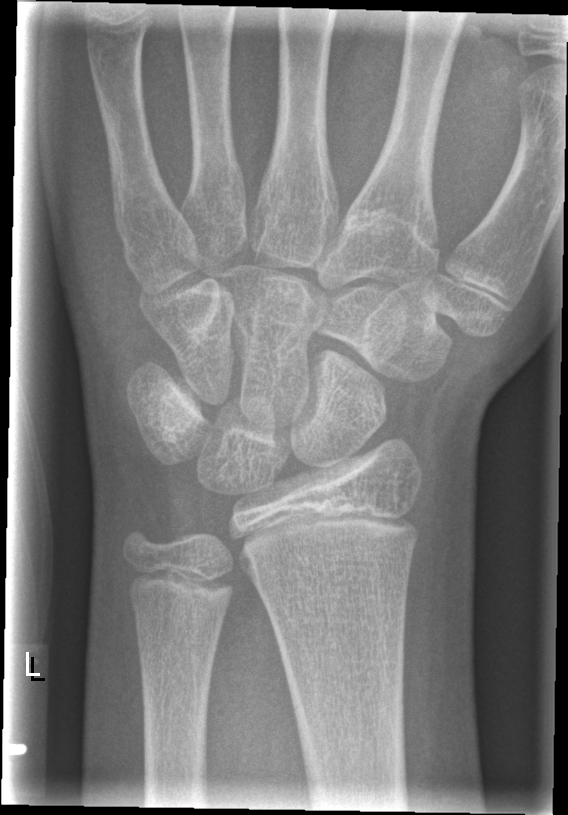
Frontal | left pediatric wrist radiograph | 12.9-year-old boy:
Fracture: none labeled.